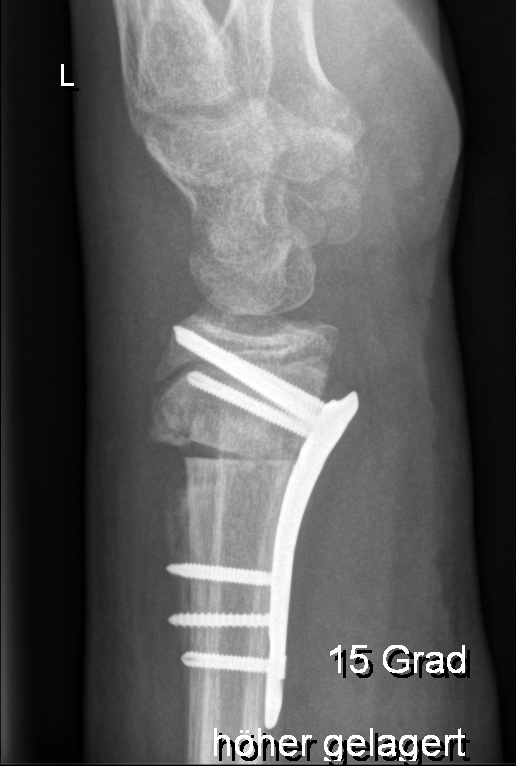
Lat, L pediatric wrist radiograph, 16.7-year-old male.
(boxes as x1,y1,x2,y2 (top-left / bottom-right, pixel units))
hardware: [x1=169, y1=325, x2=354, y2=721]
fracture: none labeled